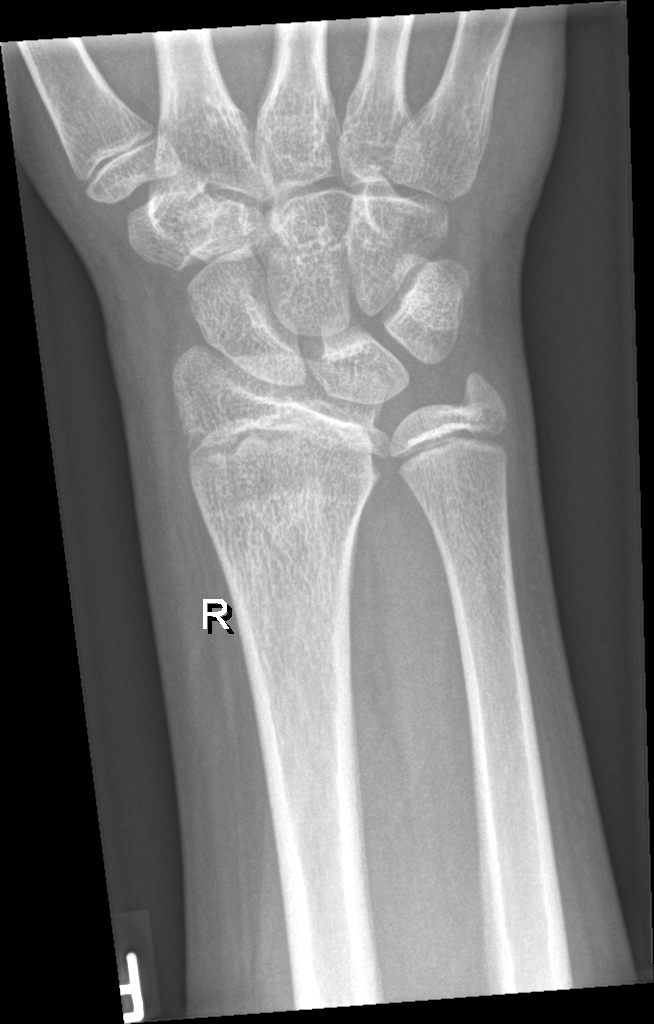

Frontal view | right wrist radiograph | image width 94.2 mm:
Bone fracture — [x1=206, y1=480, x2=375, y2=586].